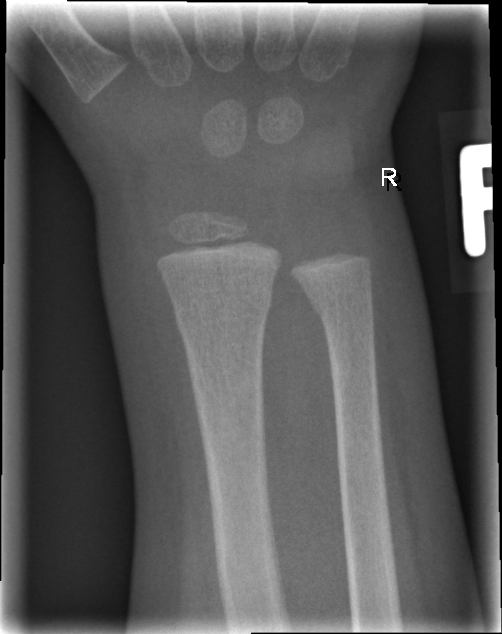 Frontal · right wrist X-ray · 2.8-year-old boy · 72.3 mm image width · 502x634.
Q: AO code?
A: Fracture classified AO/OTA 23-M/2.1
Q: Any fracture seen?
A: Bone fracture identified at <170,283>-<276,334>, <304,285>-<378,321>